Lateral projection | right pediatric wrist radiograph —
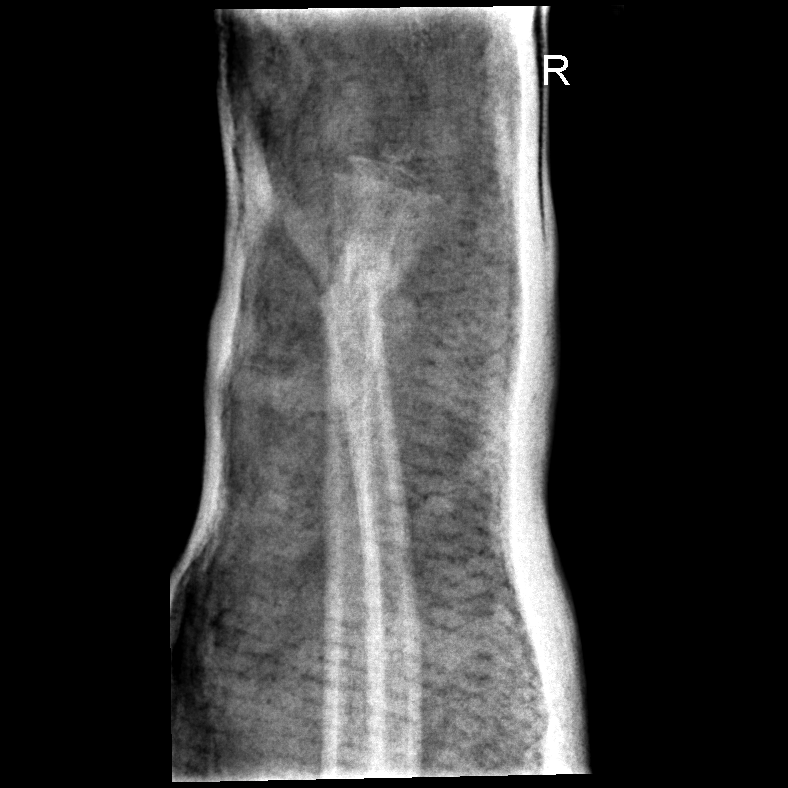

(coordinates are [x1, y1, x2, y2] in image pixels)
AO/OTA = 23-M/3.1
bone fracture = (312, 247, 406, 318)